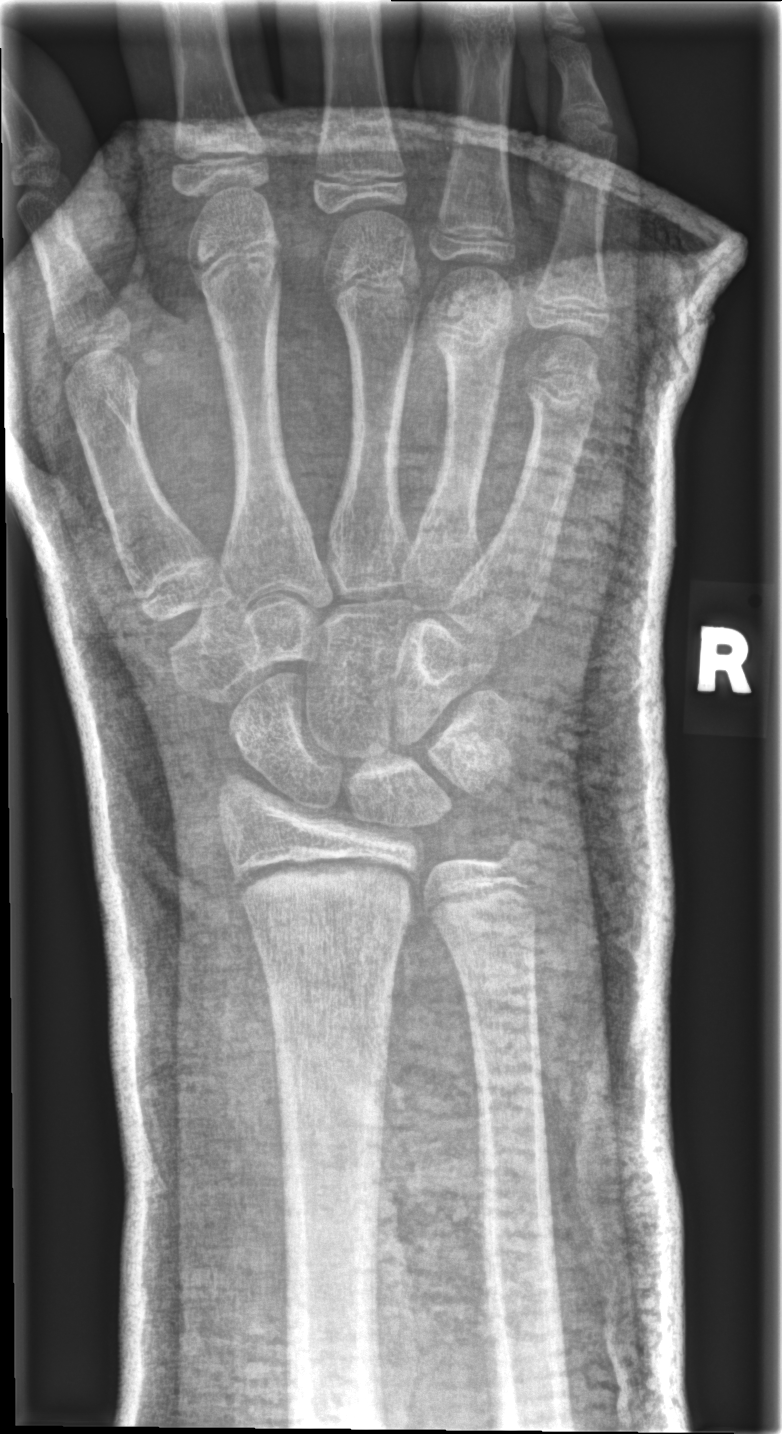

AP projection | R wrist plain film | 12-year-old girl | follow-up | cast present —
{"_coords": "coordinates are [x1, y1, x2, y2] in image pixels", "ao": "23r-E/1; 23u-E/7", "fracture": "<218,840>-<425,923>, <481,827>-<548,892>"}